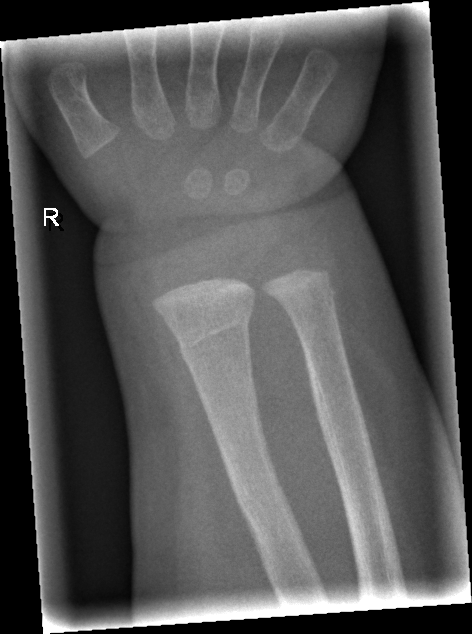

PA/AP view | right plain radiograph of the wrist | pediatric patient (girl, age 0.7) | initial study
Two Fx at [175, 305, 255, 372] [281, 285, 339, 316].
AO code 23-M/2.1.